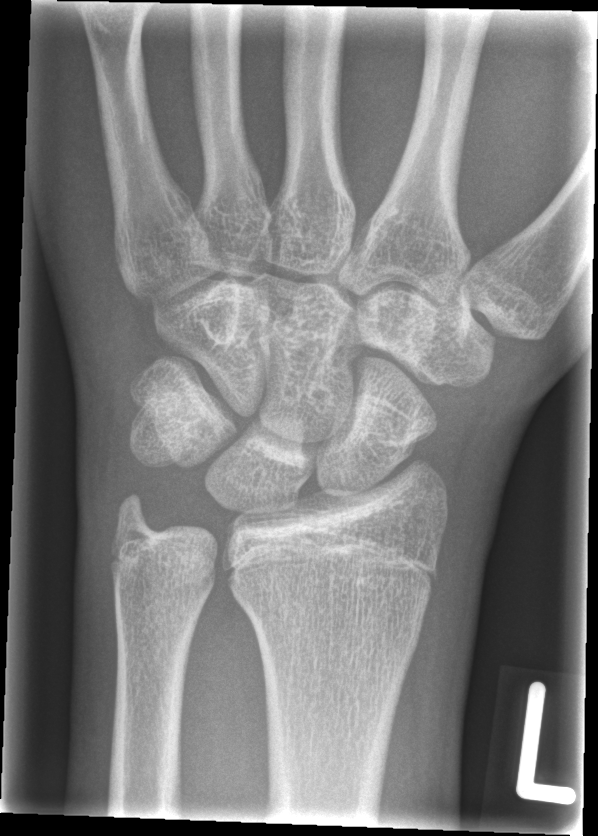 AP view · Lt pediatric wrist radiograph · presentation radiograph —
fracture: none labeled